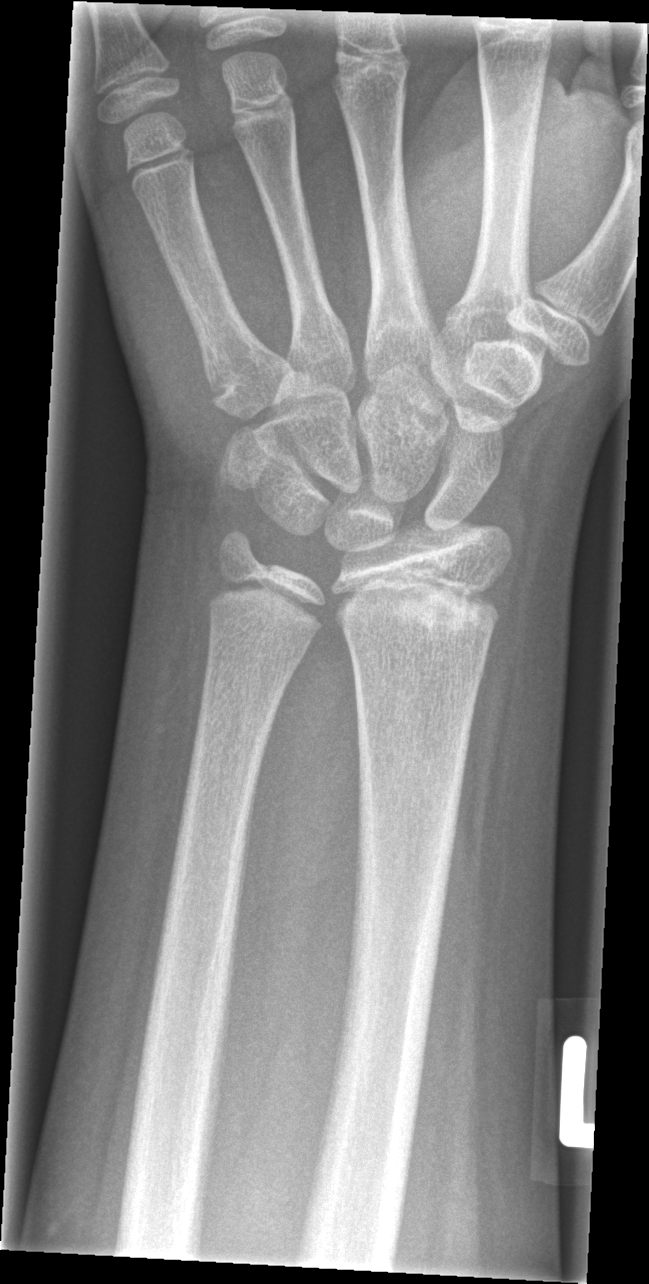 Posteroanterior; L wrist XR; boy, 12.5 yo; image width 93.5 mm —
fracture: none labeled